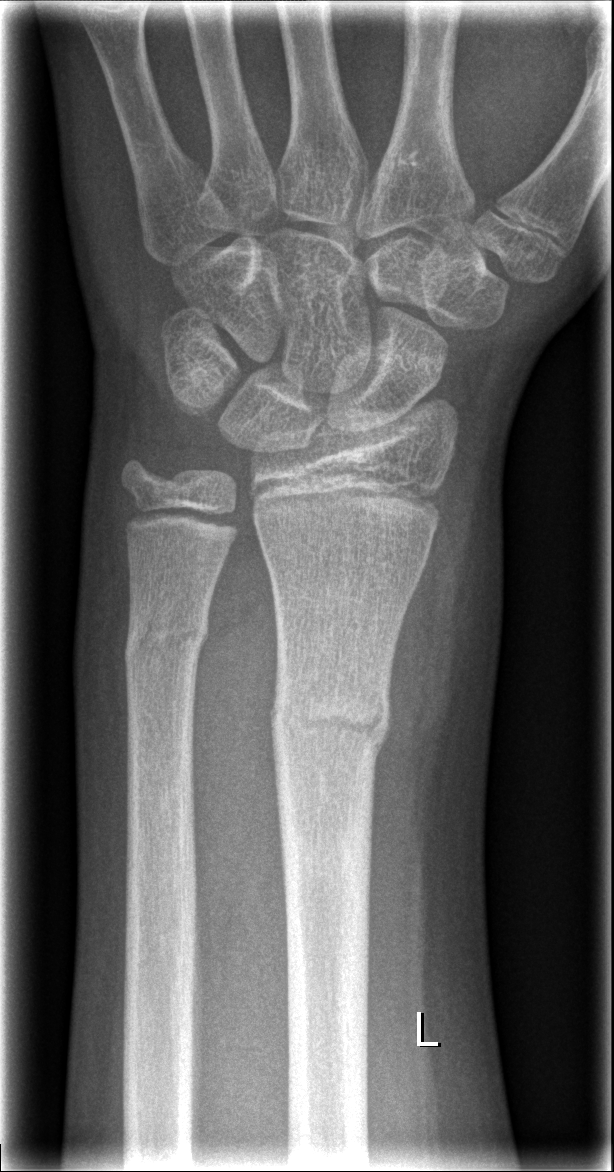

AP; left wrist X-ray; initial study.
* Bone fractures — 267,670,395,775
  121,607,212,674.